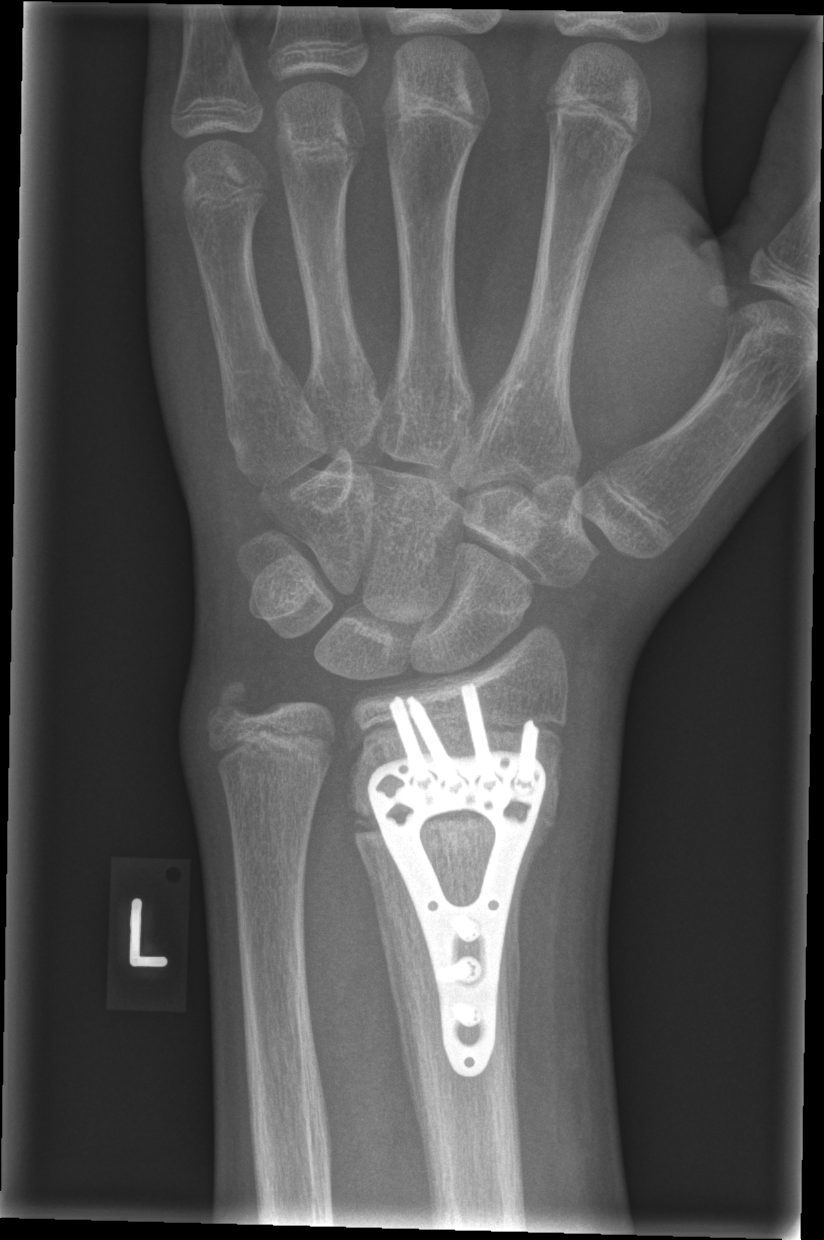

Left wrist pediatric wrist radiograph · frontal view · image size 824x1240
(coordinates are [x1, y1, x2, y2] in image pixels)
Fx: 2 @ (344, 793, 558, 848); (198, 671, 267, 744)
Metallic implant: (373, 683, 543, 1075)